R wrist plain film, lat view, 15.8-year-old girl, initial study, acquired on Siemens, 597 x 1020 px 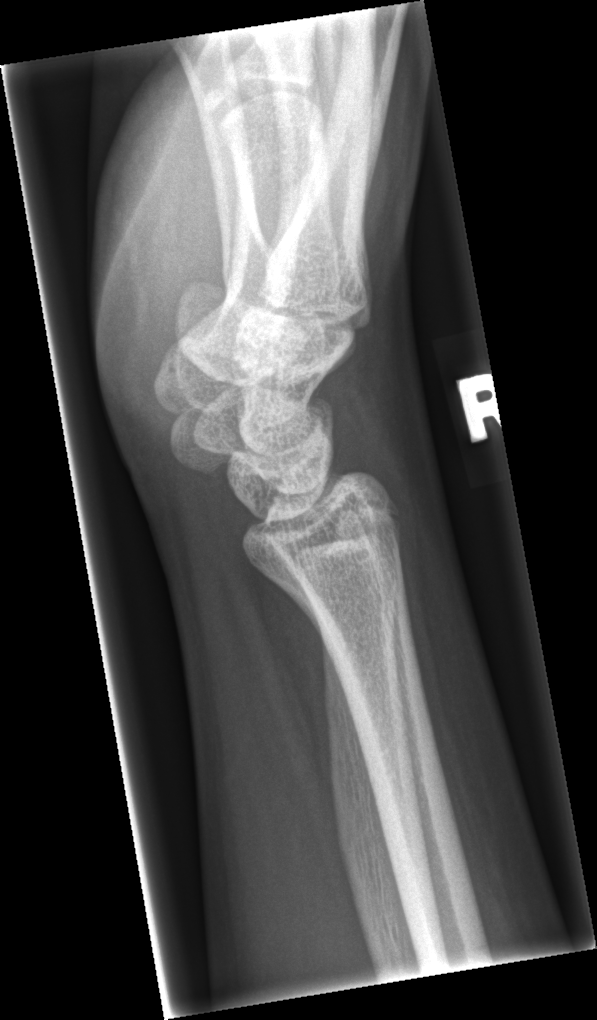
No Fx annotated.